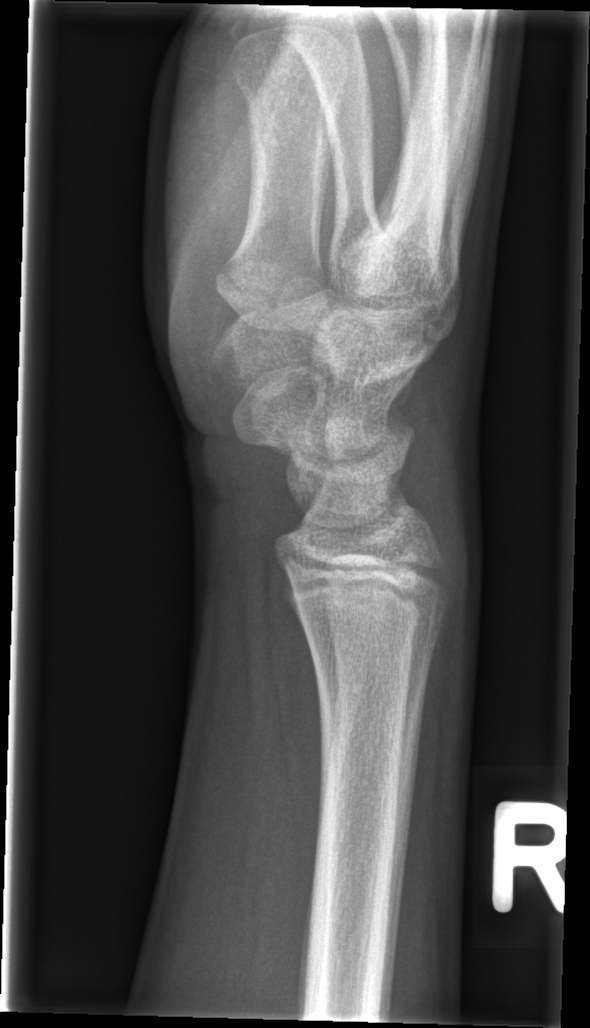
Lateral projection, right wrist plain radiograph of the wrist, initial study —
No Fx annotated.